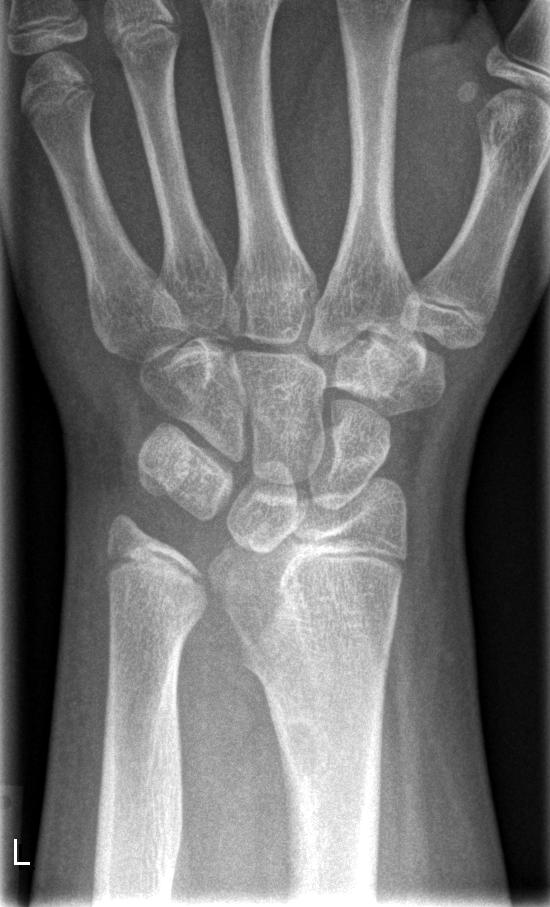

Left wrist radiograph | PA/AP projection | subsequent exam | Siemens | 550 x 907 px —
(pixel coordinates, top-left origin, xyxy)
Bone anomaly = bbox(199, 515, 397, 778), bbox(94, 507, 233, 655)
Fracture = none labeled